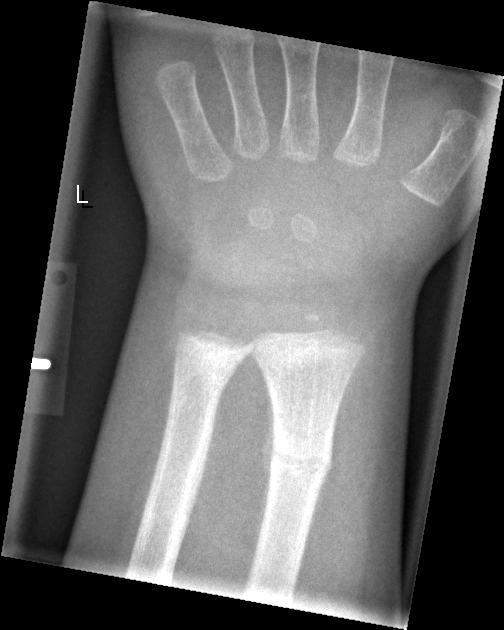

Posteroanterior projection | left wrist X-ray | 1-year-old male | follow-up study —
{"_coords": "boxes as x1,y1,x2,y2 (top-left / bottom-right, pixel units)", "fracture": "2 @ (167, 335, 244, 402) (266, 435, 338, 487)", "periostealreaction": "(250, 375, 278, 570) (299, 438, 337, 579)", "ao": "23r-M/3.1; 23u-M/2.1"}